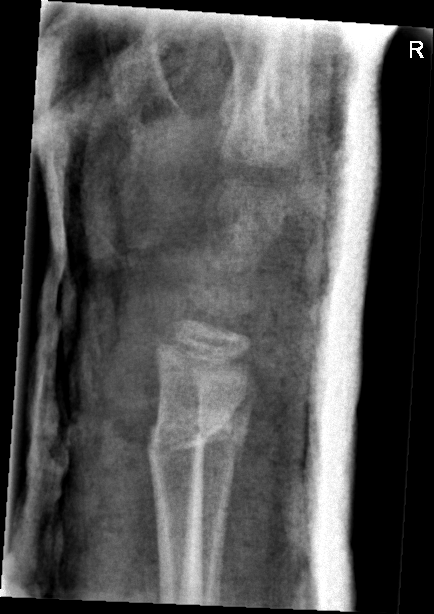

Lat projection · R plain radiograph of the wrist
Fx — (left=146, top=409, right=237, bottom=455).